Right wrist pediatric wrist radiograph; lateral view:
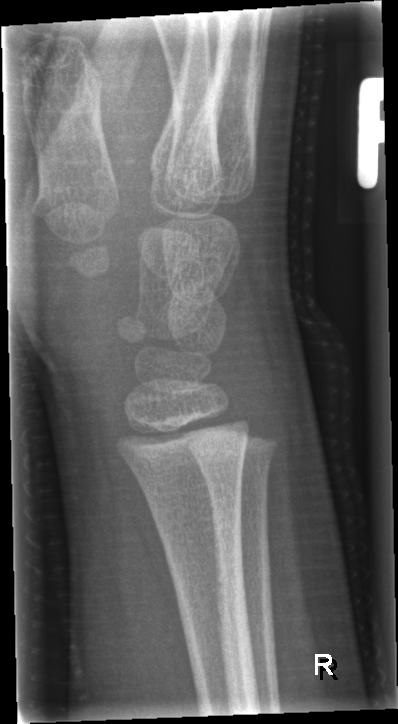

Fracture = none labeled